Lt pediatric wrist radiograph · AP · 7.8-year-old male · image size 468x1238 —
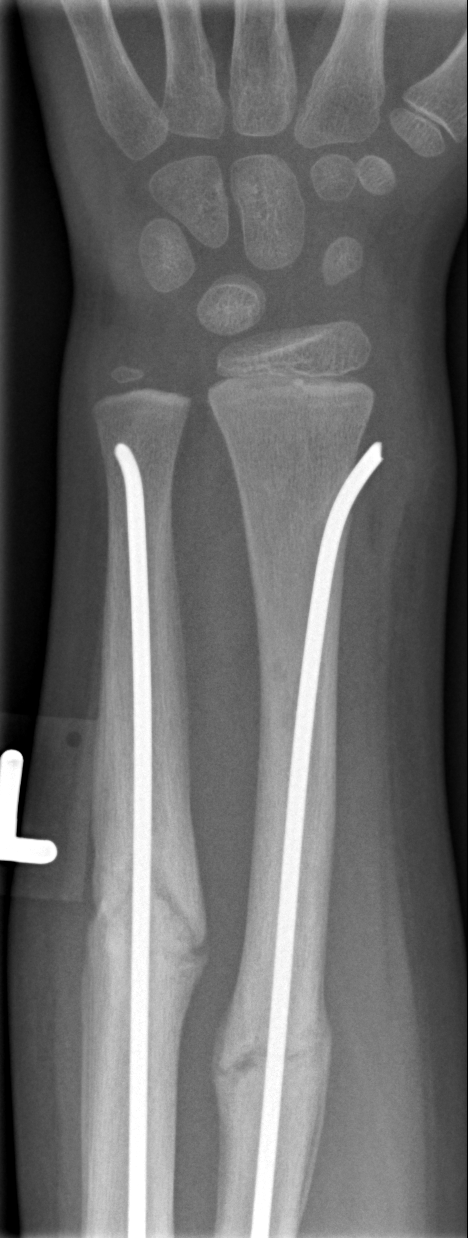 Coordinates are [x1, y1, x2, y2] in image pixels. Periosteal reaction — 294 949 334 1236 | 211 960 246 1234. Fx — 83 802 212 1027; 213 966 337 1149. Hardware: 249 439 384 1238; 112 439 151 1238.